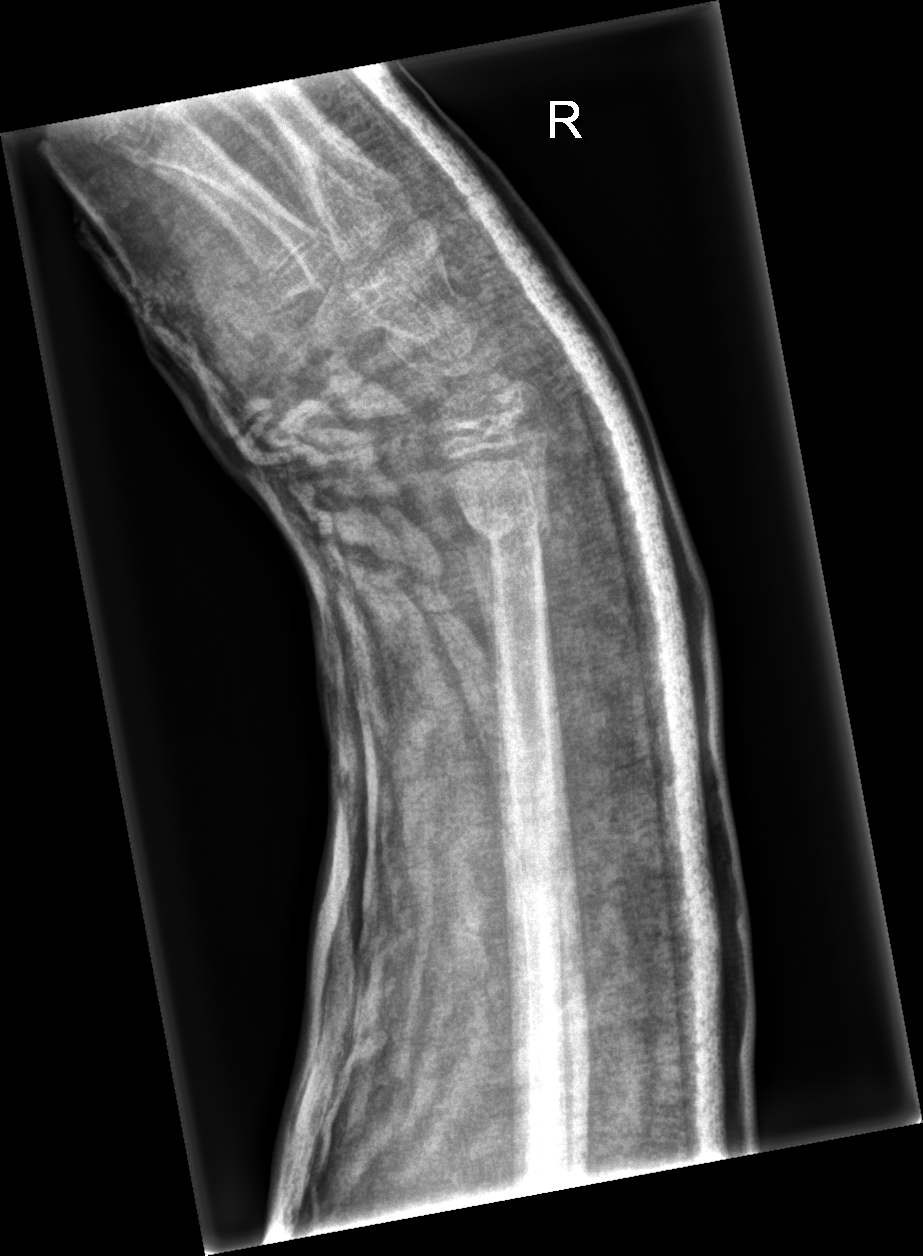
Lat view | Rt wrist plain film | pediatric patient (female, age 11.7) | acquired on Siemens
Findings: Fx — 460 486 556 552.